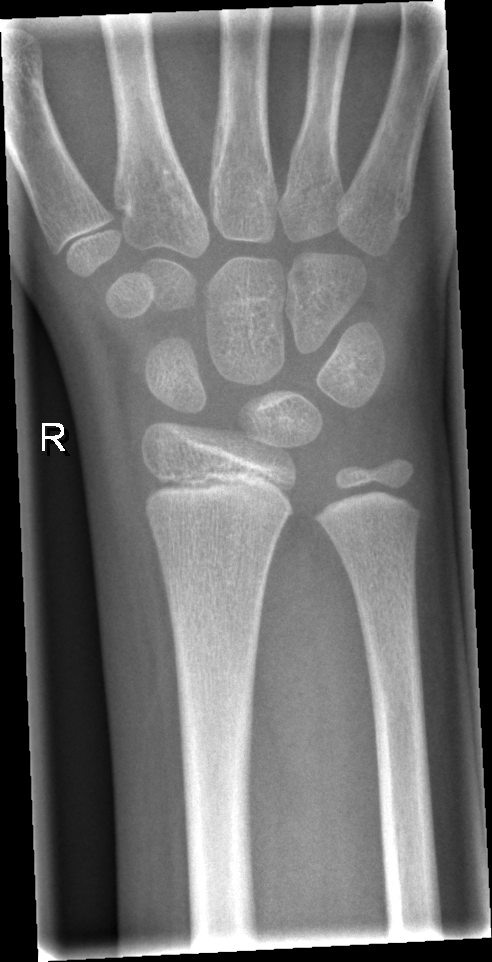 Rt wrist XR · AP · pediatric patient (girl, age 9.1) · presentation radiograph
- No fracture annotation.